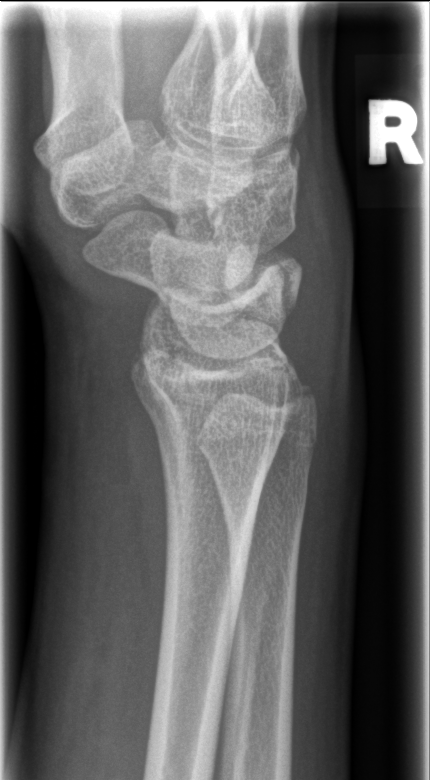

Rt plain radiograph of the wrist · lat —
AO/OTA classification: 23r-M/2.1; 23u-E/7.
One bone fracture at (287, 379, 323, 428).